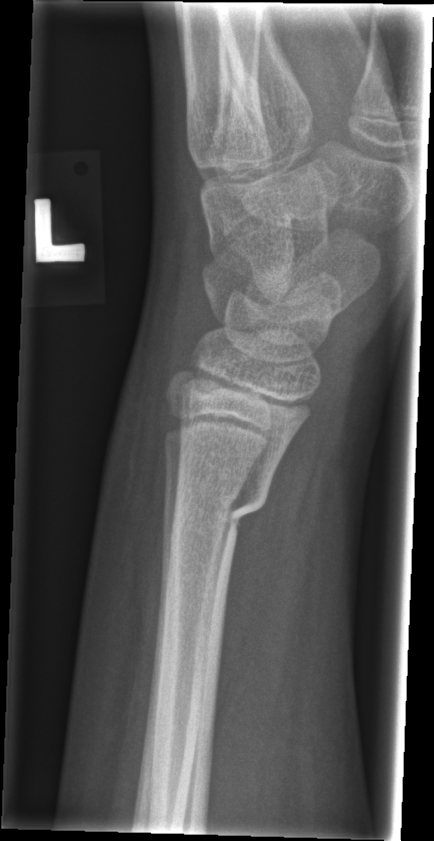 L wrist X-ray · lat projection:
* One bone fracture at (159, 480, 269, 539).
* AO/OTA classification: 23-M/2.1.